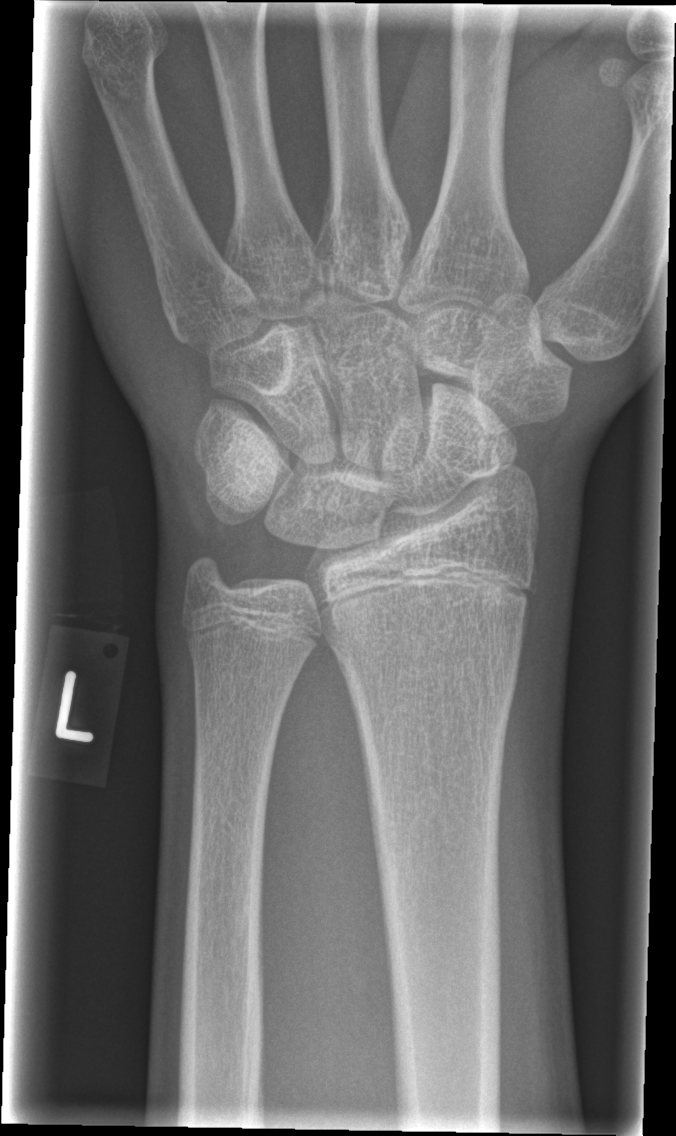
Left wrist X-ray | PA/AP projection | index exam | 97.3 mm image width | 676x1136.
Fx: none.